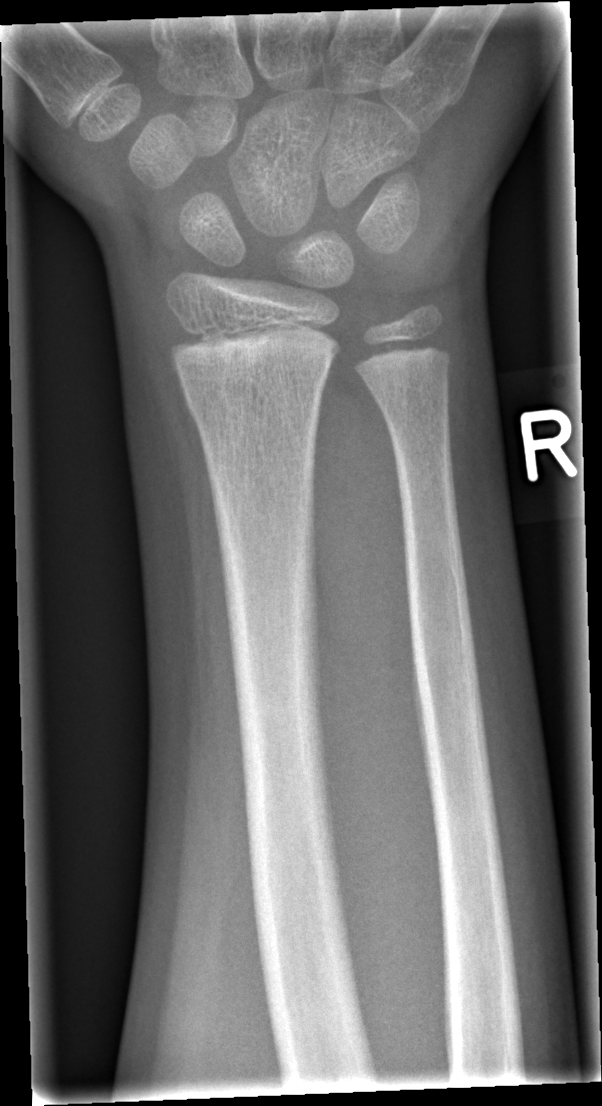 PA view | Rt wrist XR | 8.3y M | presentation radiograph:
{"_coords": "bounding boxes in image-pixel xyxy", "fracture": "1 @ [181, 363, 328, 415]"}